Right wrist plain film · PA projection.

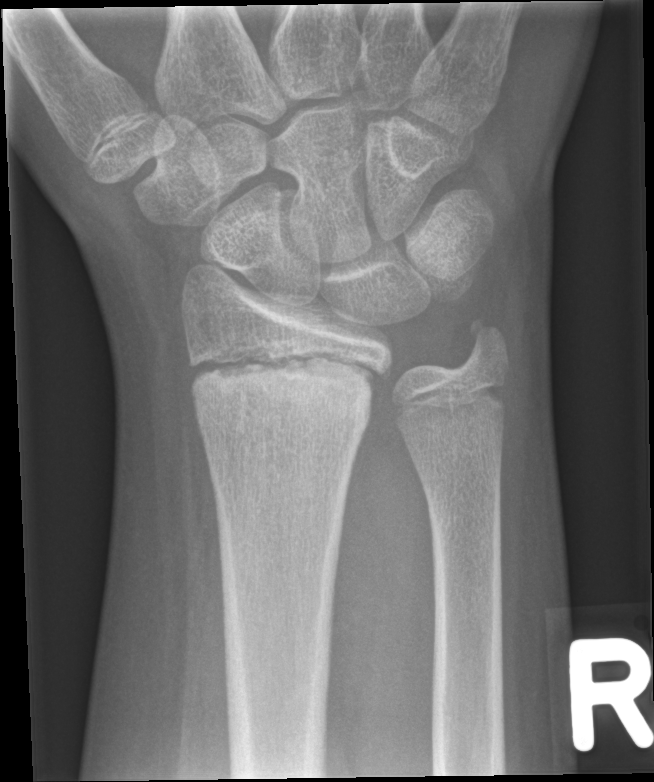

Pixel coordinates, top-left origin, xyxy.
AO/OTA classification: 23r-E/2.1; 23u-E/7.
Fracture: <183,339>-<391,421>, <459,312>-<518,369>.